Lateral, left plain radiograph of the wrist, 14.5-year-old girl
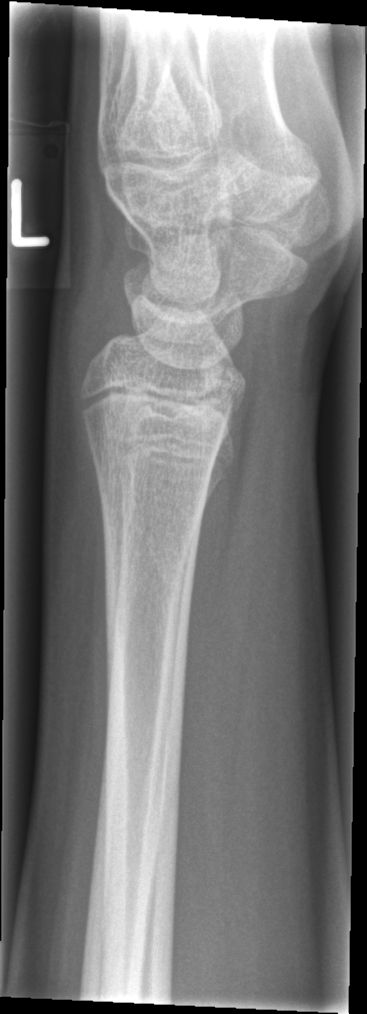

Fx = none labeled